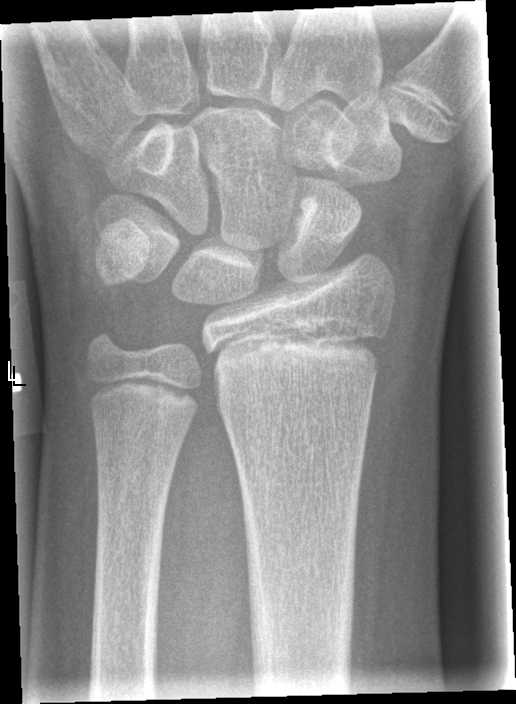 AP view | L wrist X-ray | 516x704.
* No fracture labeled.